Frontal · L plain radiograph of the wrist · 11.7y M · 86.4 mm image width — 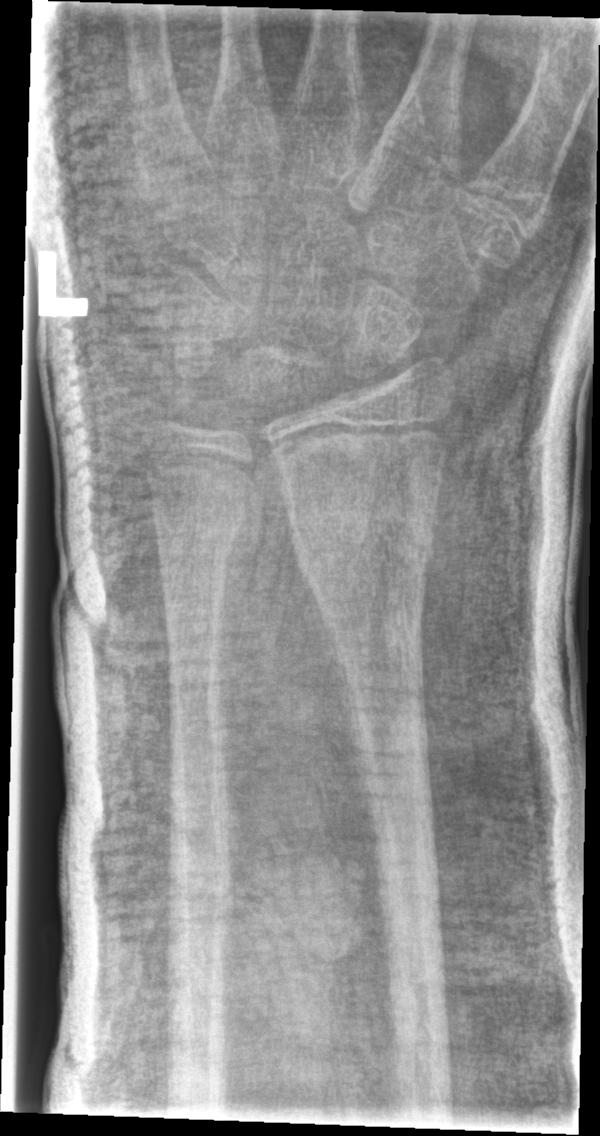 Bone fracture: (left=291, top=523, right=434, bottom=579); (left=153, top=522, right=237, bottom=563)
AO/OTA: 23-M/2.1